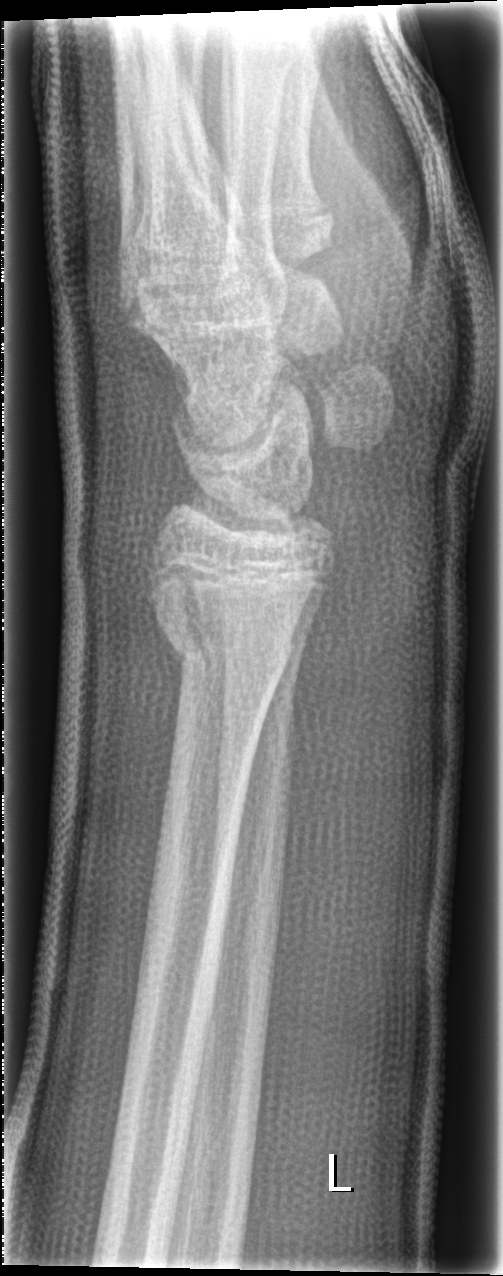
Lateral | Lt pediatric wrist radiograph | pediatric patient (boy, age 14) | subsequent exam | cast present | 503x1276:
fracture = 1 @ [146, 563, 302, 679]
AO classification = 23r-M/3.1; 23u-E/7